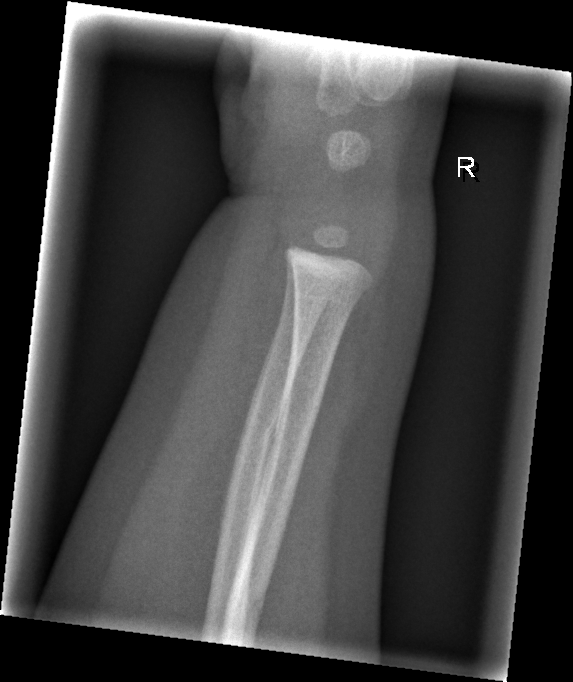 R wrist XR · lat projection.
Q: AO code?
A: AO code 22u-D/2.1
Q: Is there a fracture?
A: One fracture at 230 397 290 476